Right wrist radiograph; AP view; acquired on Siemens
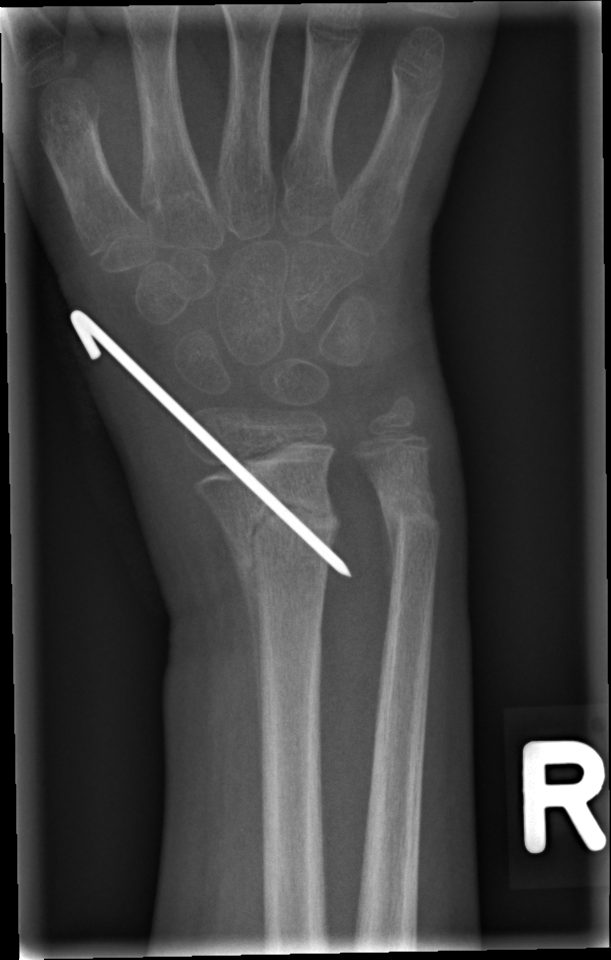

Bone fracture = [x1=225, y1=483, x2=345, y2=598] [x1=375, y1=485, x2=447, y2=564]
Osteopenia = present
Metallic hardware = [x1=65, y1=303, x2=352, y2=577]